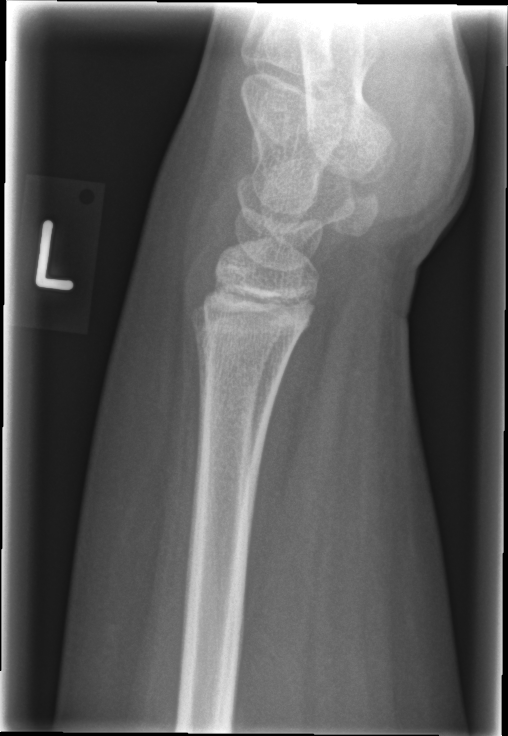
L wrist X-ray; lat view; 9.3y F; 508x736 —
Fx = none labeled